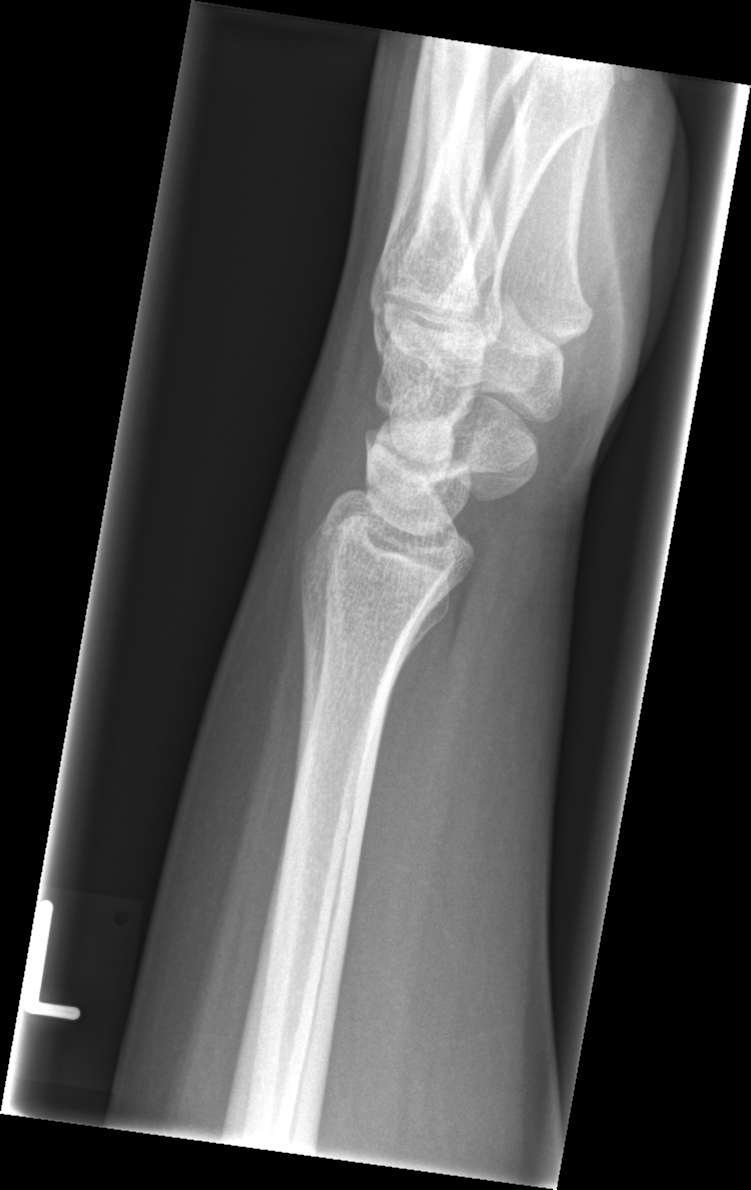
Lateral view | left wrist XR —
Fx: none labeled